Rt wrist XR; lateral; pediatric patient (male, age 1.3) — 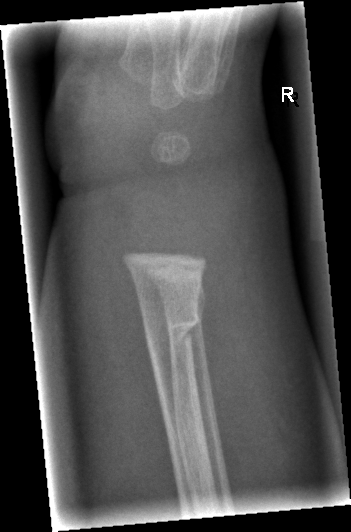

FINDINGS: Fracture classified AO/OTA 23-M/2.1. Bone fracture: (left=143, top=310, right=201, bottom=353), (left=160, top=282, right=208, bottom=314).